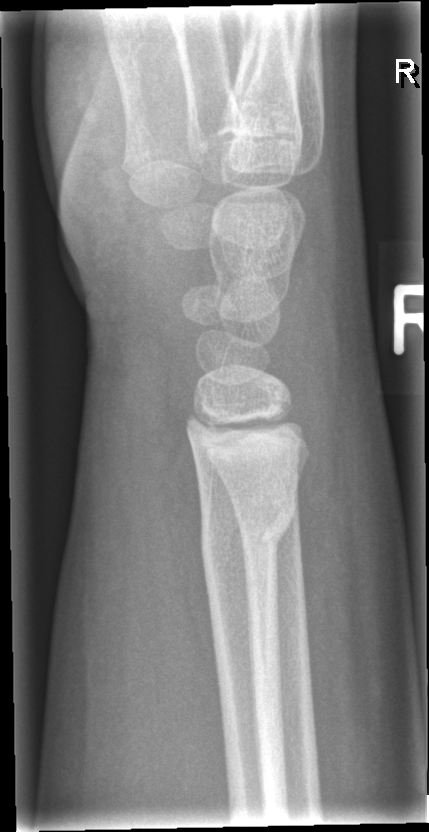

Lateral | right wrist X-ray | boy, 8.2 yo —
AO code 23r-M/2.1. Fx identified at bbox(196, 494, 299, 569).